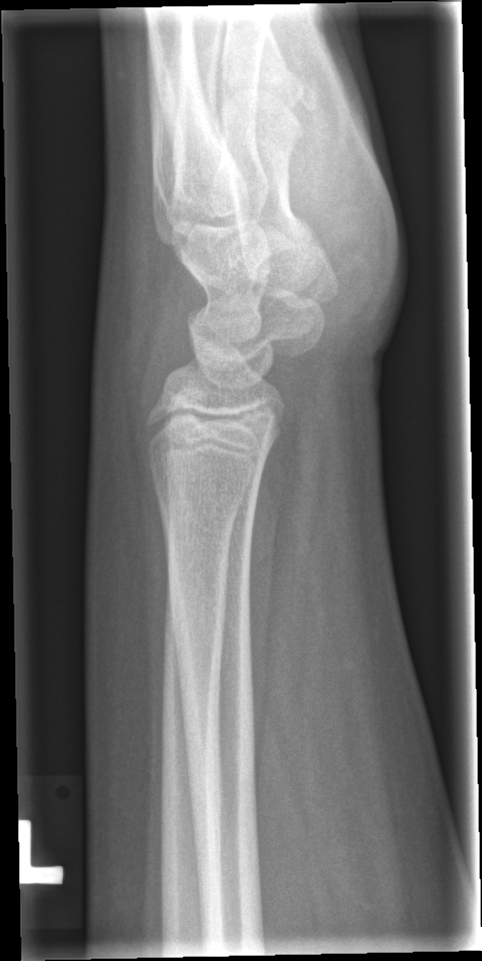
Lt wrist radiograph, lat projection, 12.5-year-old girl:
• No fracture bounding box.